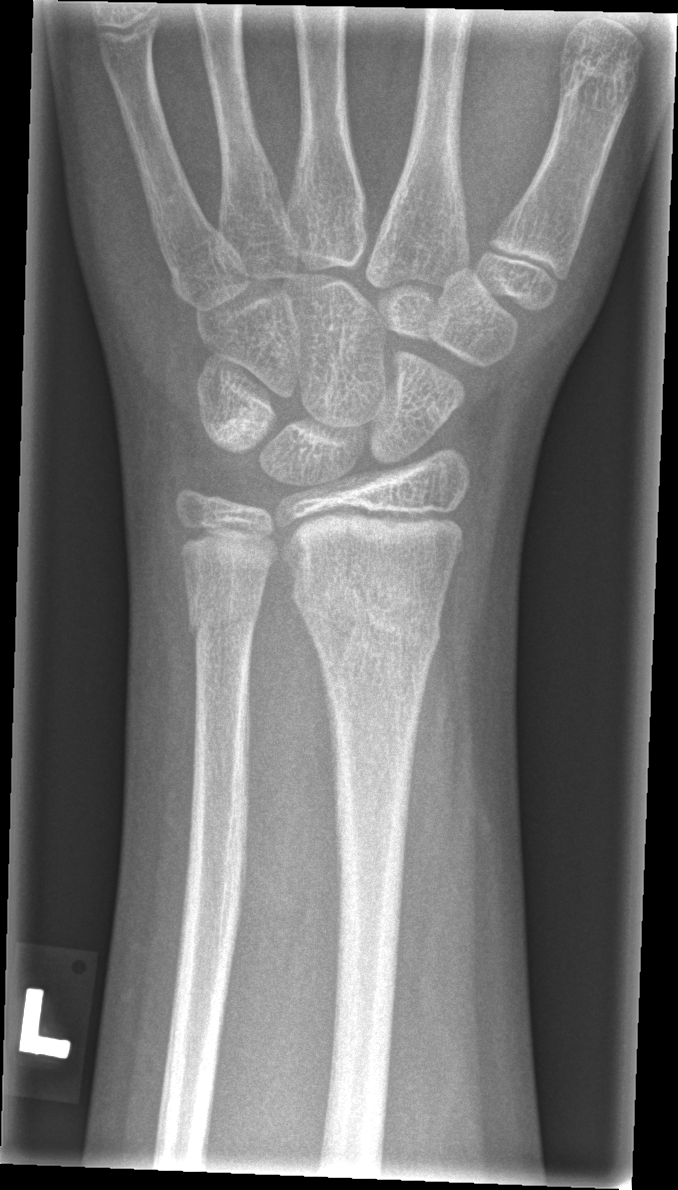
Lt wrist XR | posteroanterior view | 11.7-year-old male | image width 97.6 mm.
FINDINGS — Fracture identified at 287,571,445,658; 182,591,264,654.